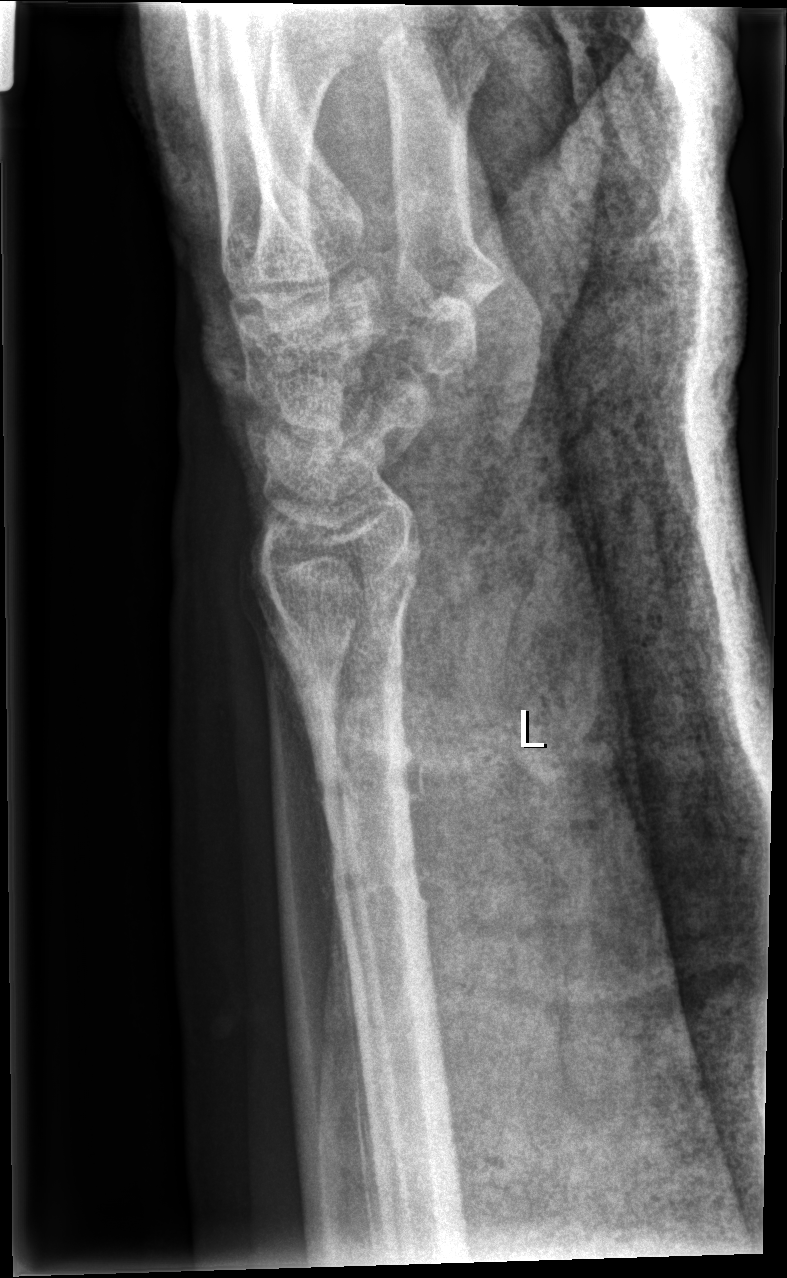

Lat | left wrist XR | in cast | image width 113.3 mm
Findings: (pixel coordinates, top-left origin, xyxy) No Fx annotated. Bone anomaly identified at [x1=312, y1=748, x2=416, y2=808] [x1=329, y1=849, x2=429, y2=910].